Left plain radiograph of the wrist; 15.3y M 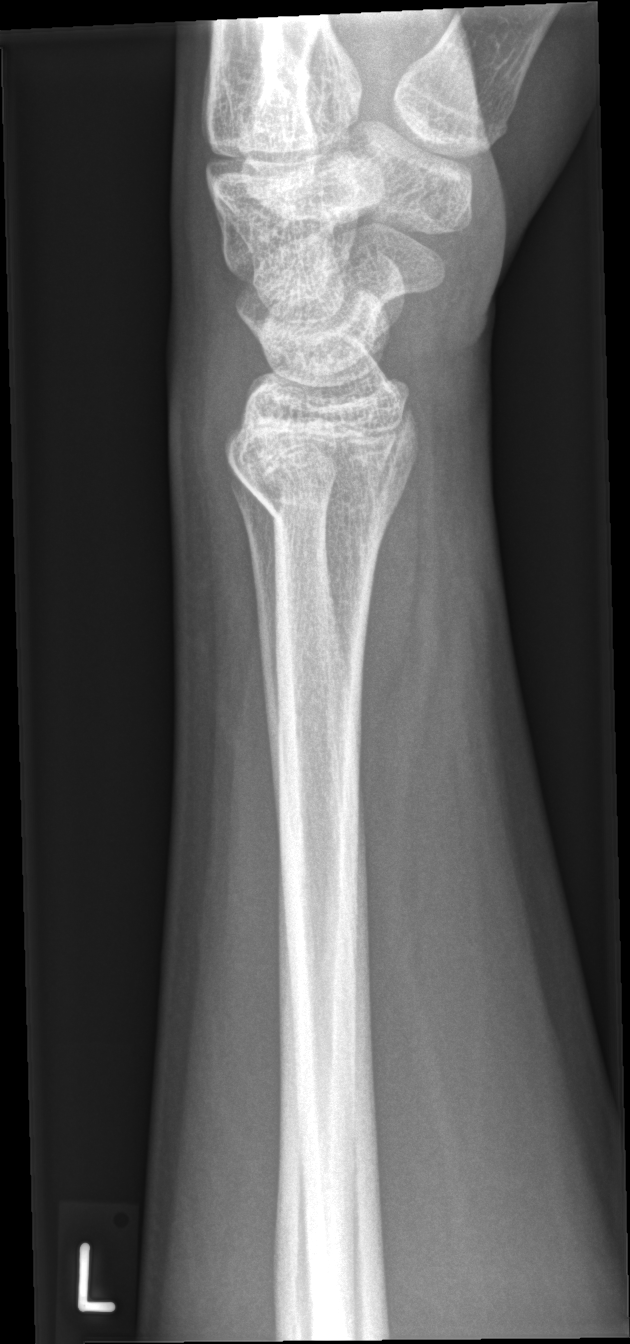 Bone fracture: bbox(225, 447, 416, 545).